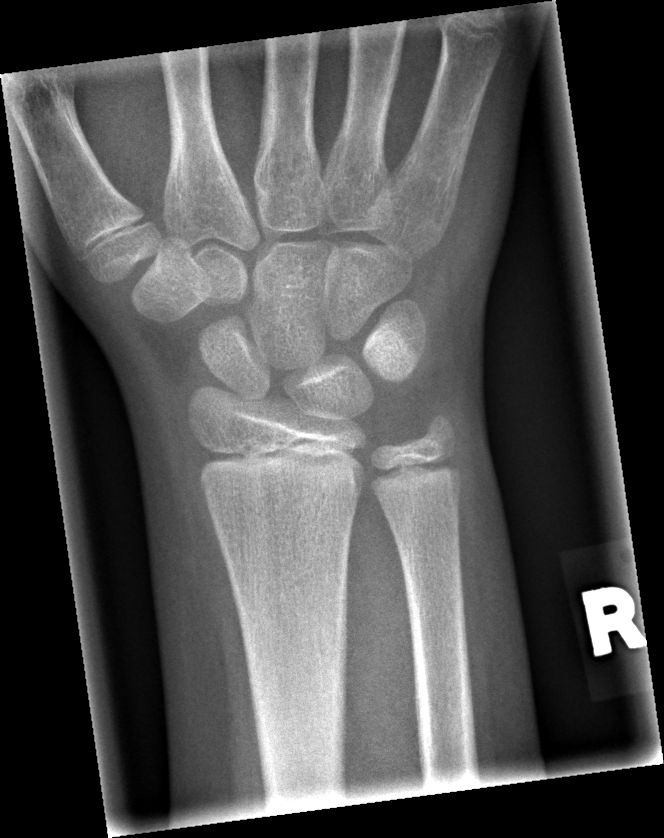 PA projection, right wrist XR, presentation radiograph, image width 95.6 mm
Fx: none.